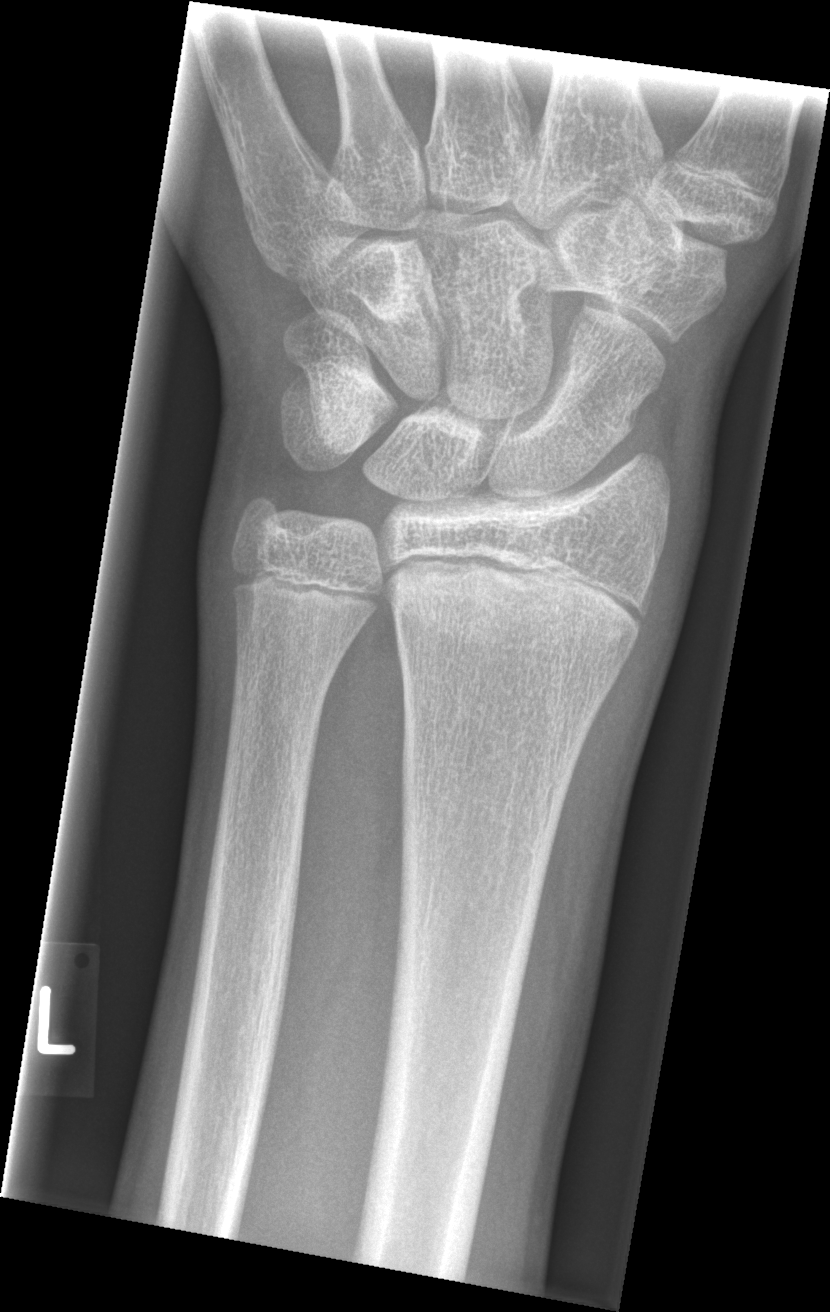
Left pediatric wrist radiograph; PA view; image width 119.5 mm —
One Fx at (379, 542, 651, 661).
Fracture classified AO/OTA 23r-E/2.1.